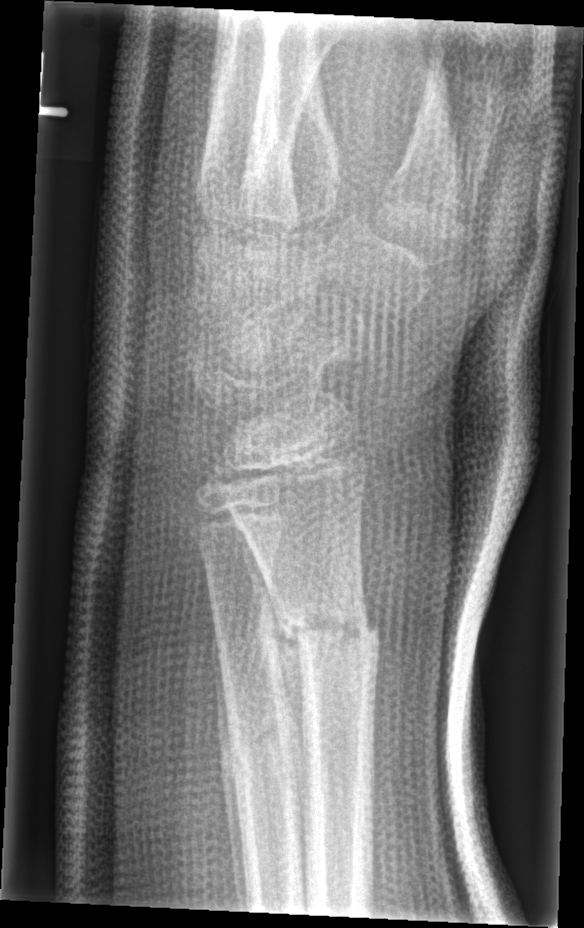
Lt wrist radiograph · lateral projection · age 10.3 y, male.
Q: Locate any fractures.
A: Two fractures at bbox(270, 594, 383, 667); bbox(226, 709, 304, 791)
Q: Any periosteal thickening?
A: Periosteal thickening — bbox(238, 523, 309, 848), bbox(211, 601, 251, 911)
Q: What is the AO/OTA classification?
A: Fracture classified AO/OTA 23r-M/3.1; 23u-M/2.1; 23u-E/7